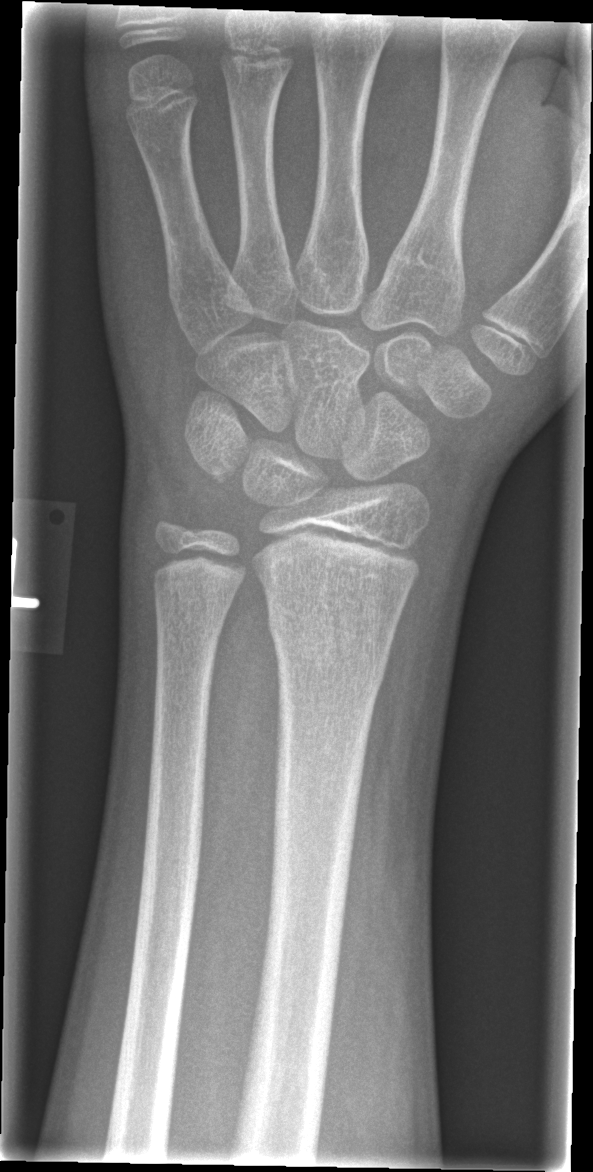

PA; L wrist plain film
• Coordinates are [x1, y1, x2, y2] in image pixels.
• Fracture: (265, 597, 393, 686).